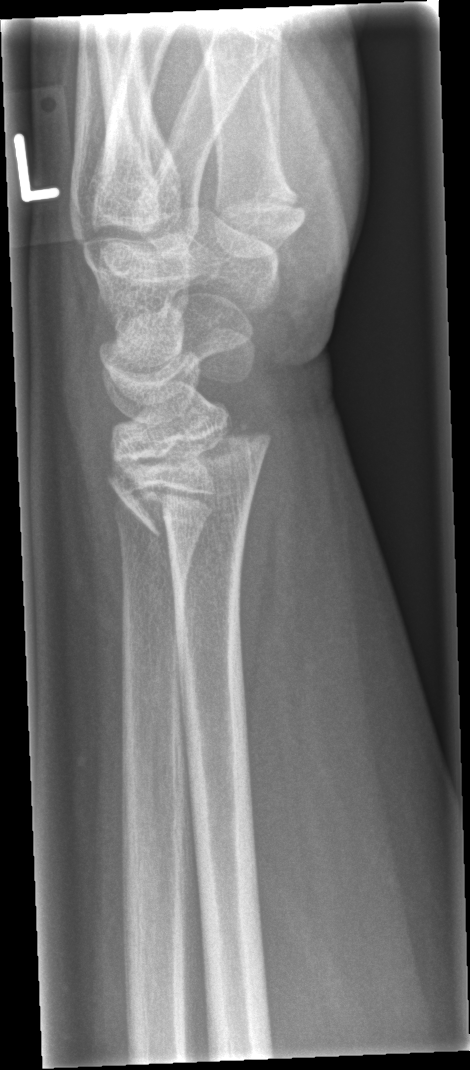 Left pediatric wrist radiograph · index exam —
{
  "ao": "23r-E/2.1; 23u-E/7",
  "fracture": "102,415,274,542"
}